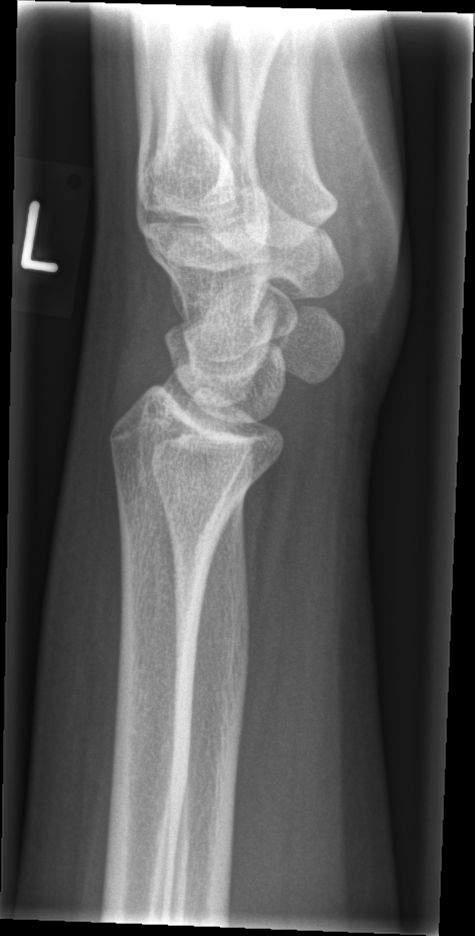
L wrist plain film; lat view; detector: Siemens
Fx: none labeled